Frontal view · Rt wrist radiograph · subsequent exam · cast in situ · Siemens · 102.4 mm image width · image size 711x1040 —
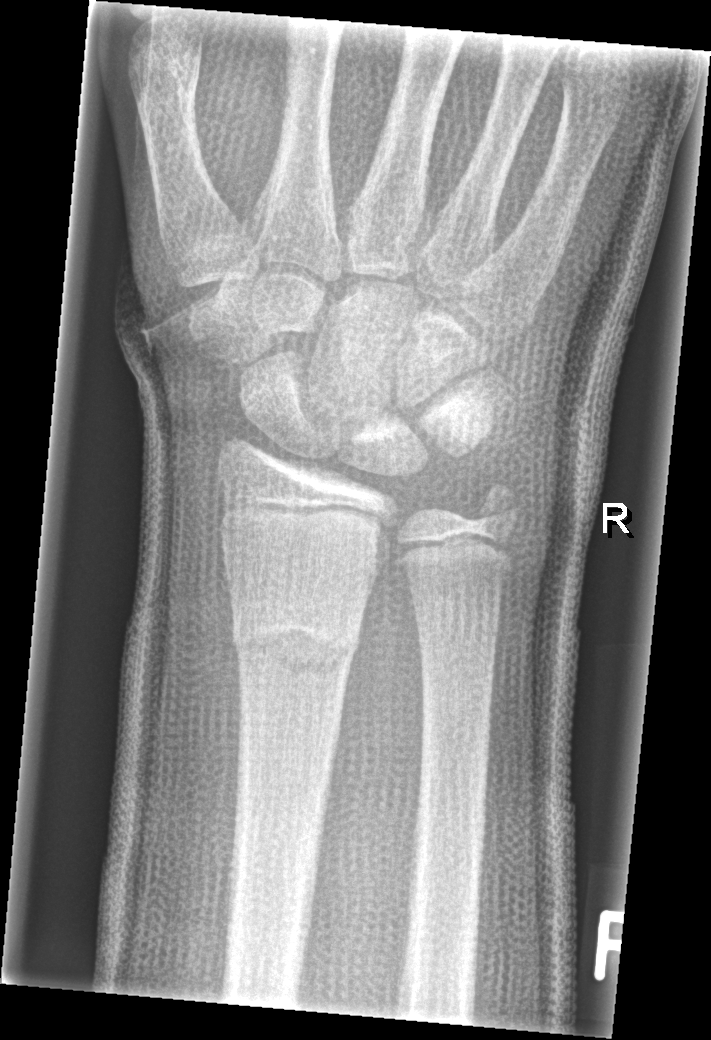

# pixel coordinates, top-left origin, xyxy
fracture: 2 @ 226,610,365,684
  468,477,528,541